Lateral projection, L plain radiograph of the wrist, age 10.5 y, male, presentation radiograph
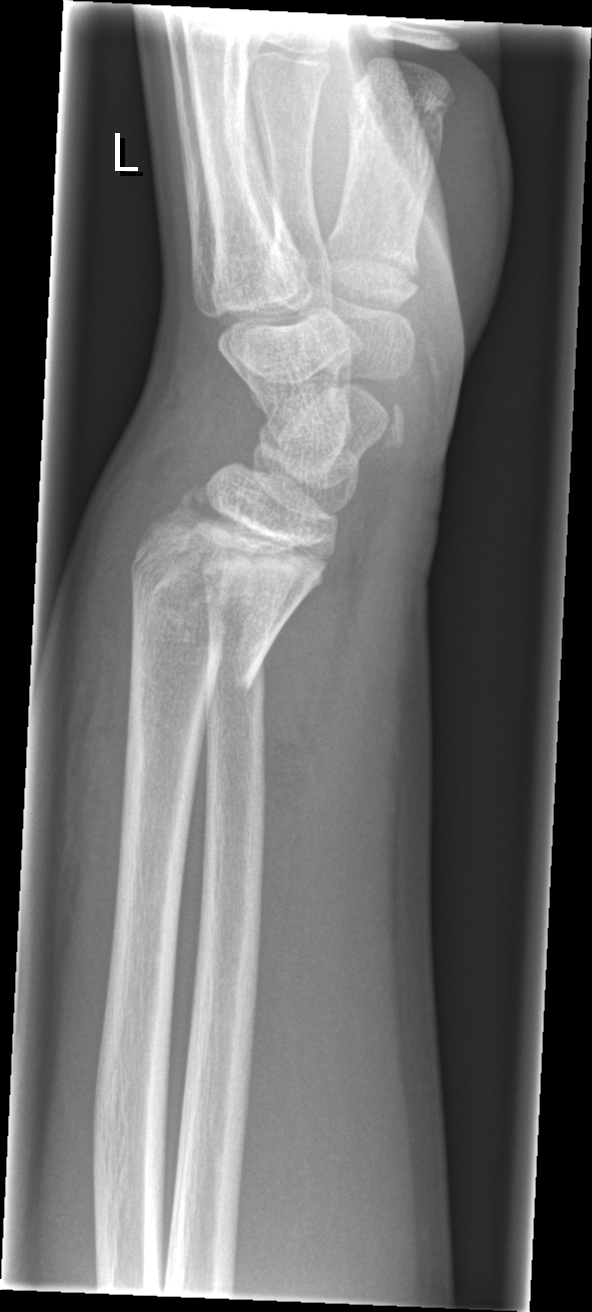
Boxes as x1,y1,x2,y2 (top-left / bottom-right, pixel units).
Bone fracture: [x1=124, y1=489, x2=283, y2=698].
Pronator sign — [x1=256, y1=513, x2=371, y2=911].
Fracture classified AO/OTA 23r-M/3.1; 23u-M/2.1.